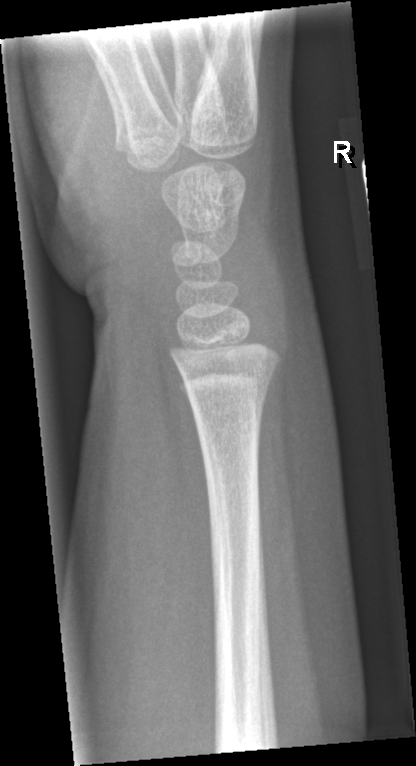
Right pediatric wrist radiograph | lat projection | girl, 5.4 yo | Siemens:
No fracture bounding box.